PA view · right wrist XR · age 1.6 y, female · detector: Siemens: 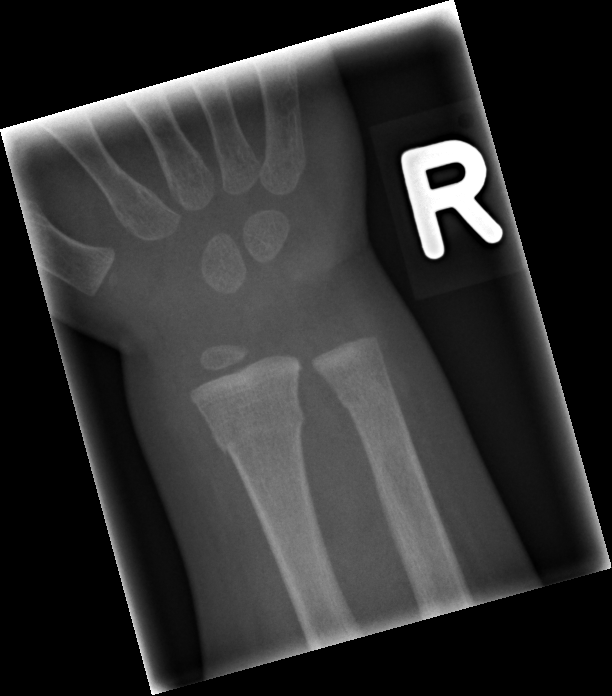 Fx = (left=208, top=399, right=307, bottom=464) (left=332, top=372, right=397, bottom=413)